Lateral · left wrist plain film · pediatric patient (male, age 11.7) · acquired on Siemens

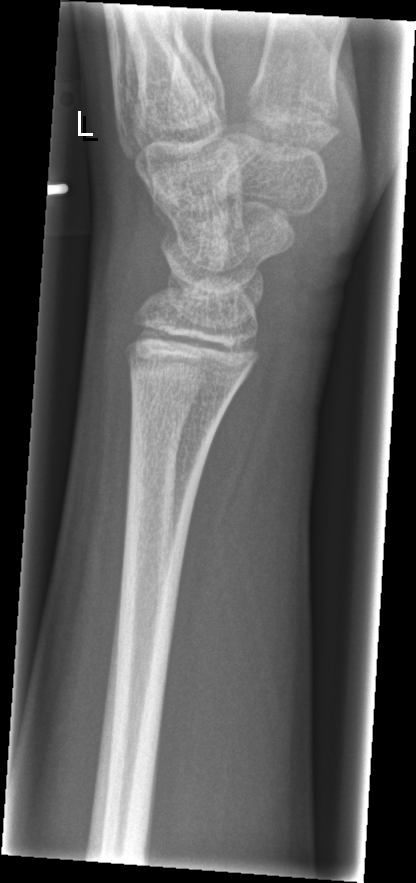

  fracture: none labeled